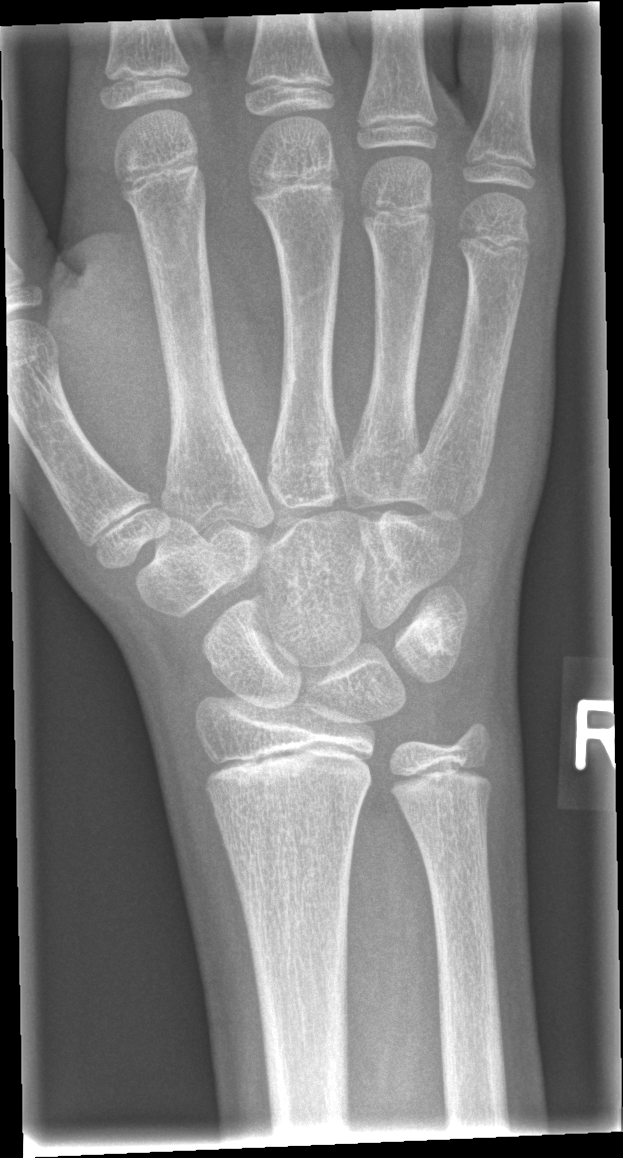 Right wrist XR · frontal —
fracture = none labeled